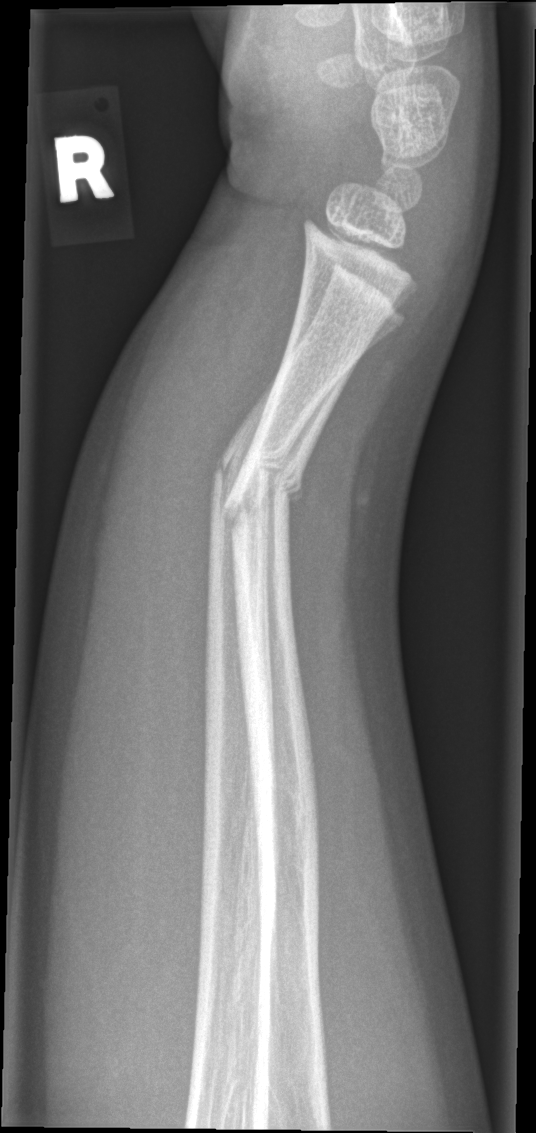 Right wrist radiograph · lateral view · age 7.4 y, boy
* Pixel coordinates, top-left origin, xyxy.
* Bone fracture identified at (204, 428, 309, 534).